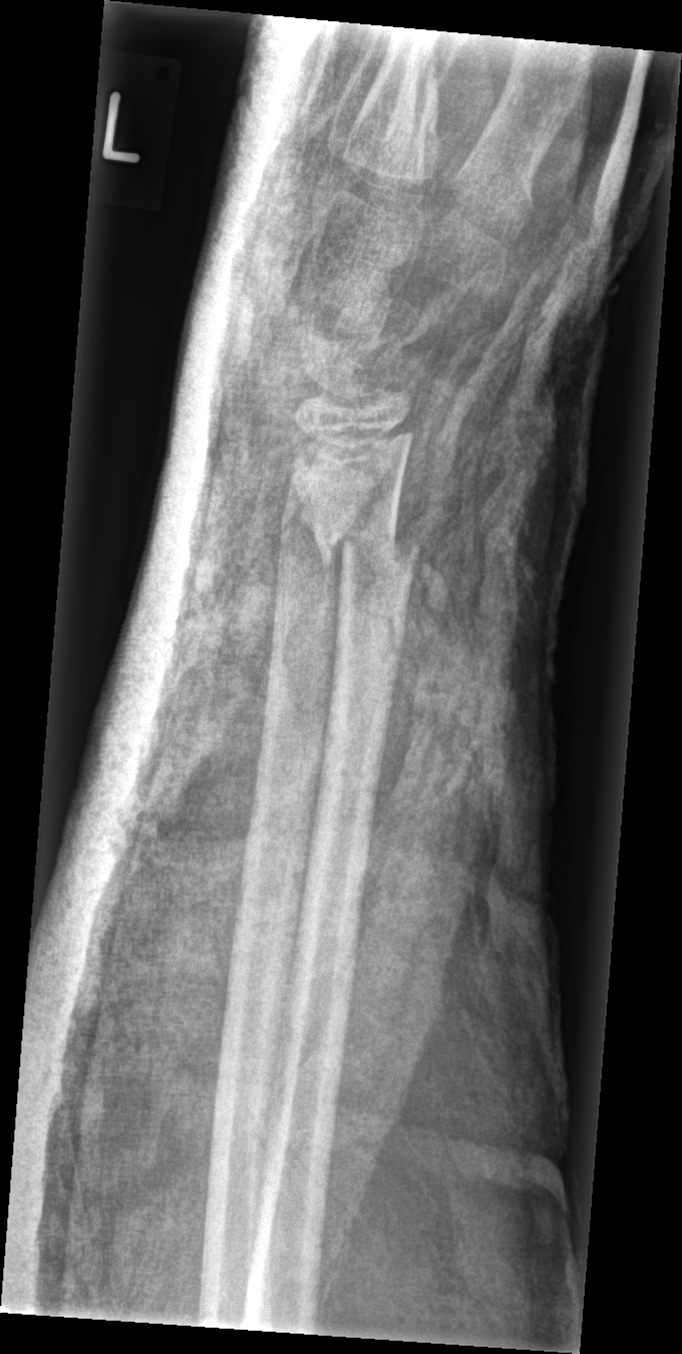
Left wrist radiograph; lat; age 9.8 y, male
(boxes as x1,y1,x2,y2 (top-left / bottom-right, pixel units))
AO classification: 23r-M/3.1; 23u-M/2.1
Fracture: 2 @ <274,493>-<355,570> <312,518>-<424,573>